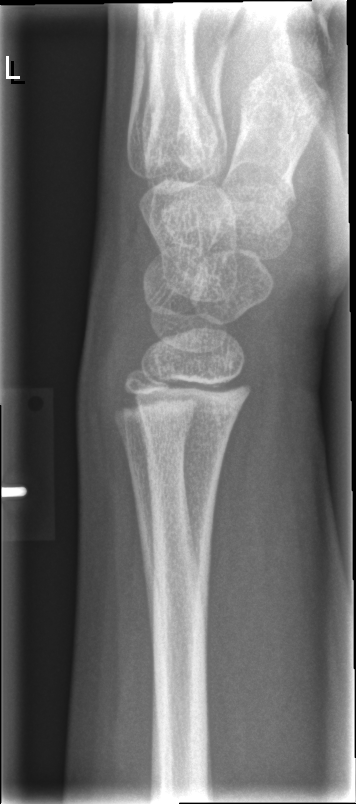
Lat view · Lt wrist X-ray.
- No fracture labeled.